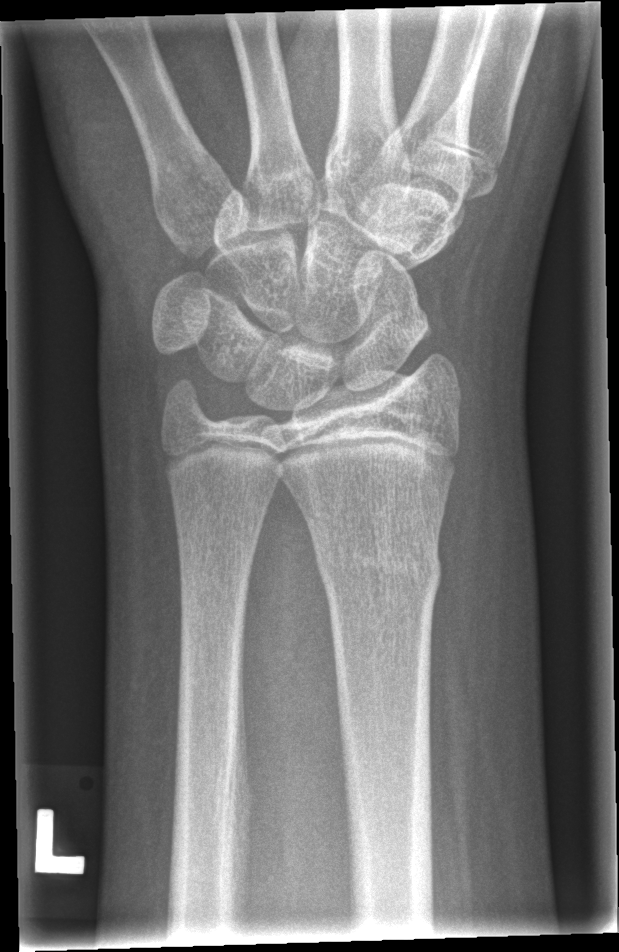
Lt pediatric wrist radiograph | AP projection | 89.1 mm image width —
(pixel coordinates, top-left origin, xyxy)
Fx = 1 @ (left=311, top=534, right=445, bottom=598)
AO/OTA = 23r-M/2.1